L wrist XR | PA/AP view | age 9.3 y, male —

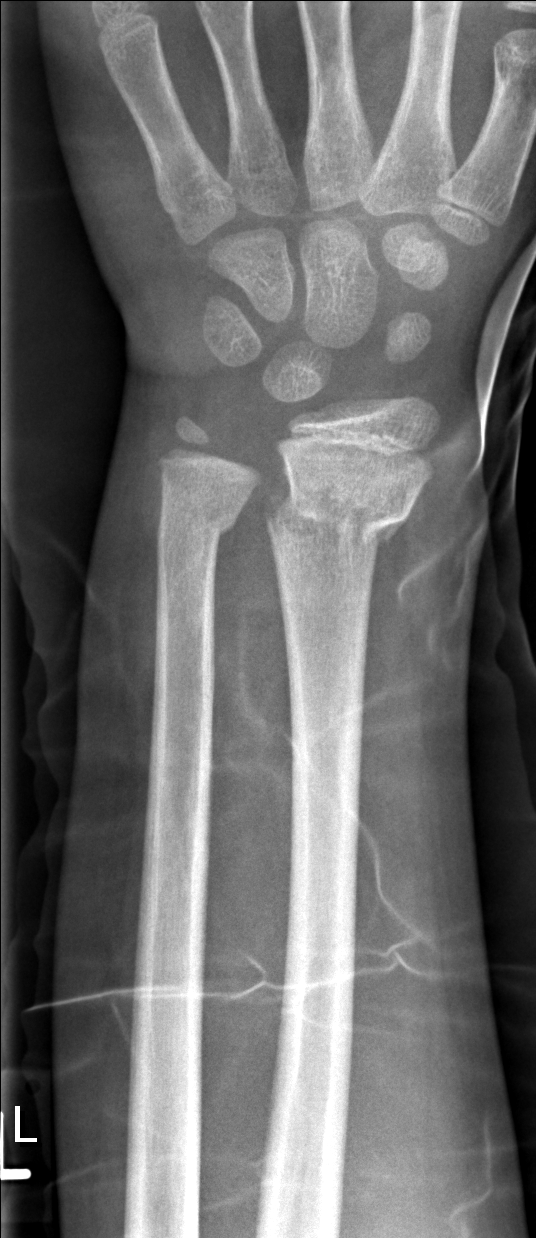 FINDINGS — (bounding boxes in image-pixel xyxy) Fracture identified at (261, 472, 419, 570) (155, 492, 241, 551).